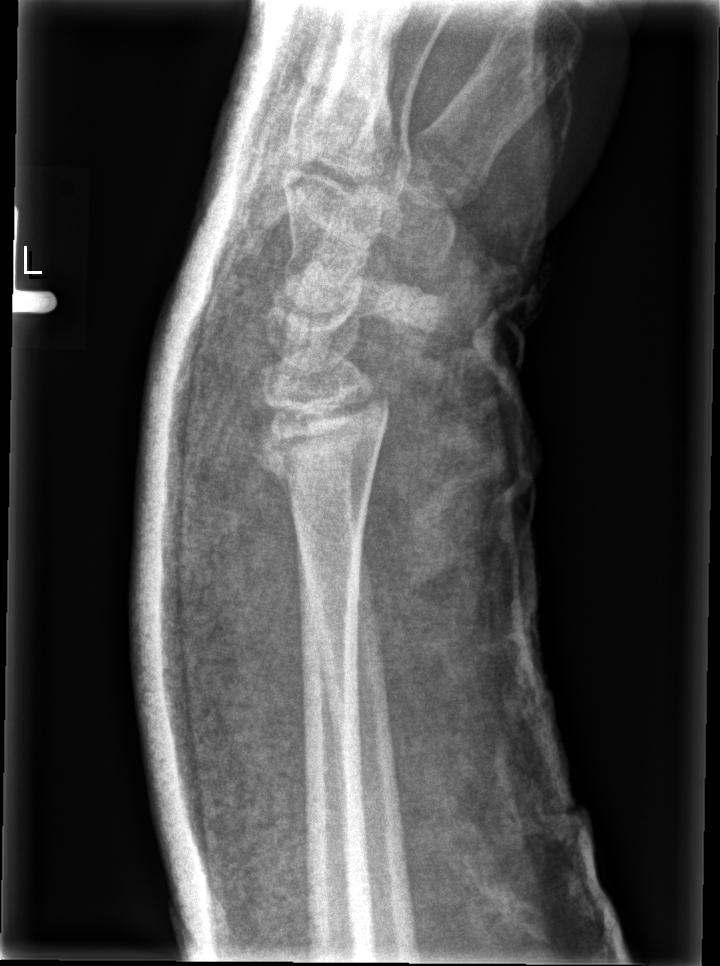

Left wrist radiograph · lat projection · 9.6y F —
Boxes as x1,y1,x2,y2 (top-left / bottom-right, pixel units). AO/OTA classification: 23r-E/2.1; 23u-E/7. Fracture — 244 383 391 499.